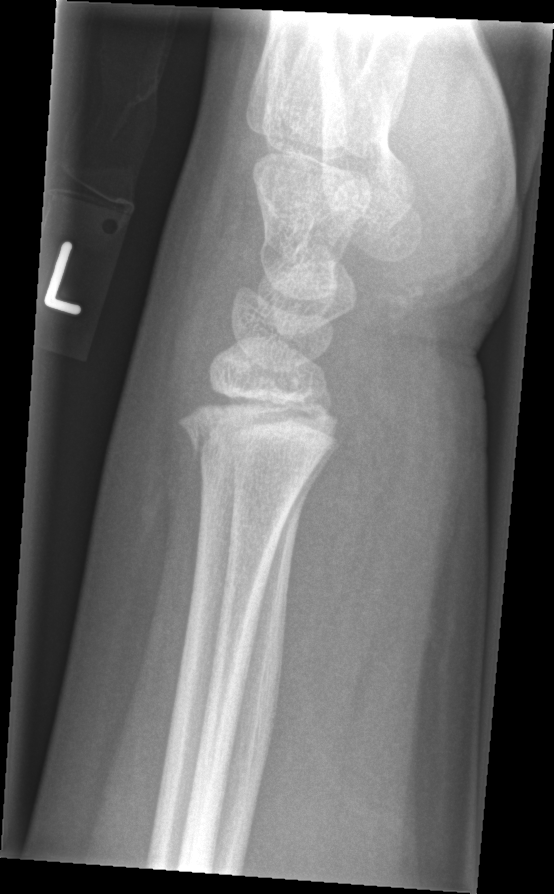
Left wrist plain radiograph of the wrist; lat; index exam; acquired on Siemens —
(coordinates are [x1, y1, x2, y2] in image pixels)
AO classification = 23r-E/2.1
fracture = <172,392>-<341,465>
positive pronator fat-pad sign = <278,387>-<393,708>